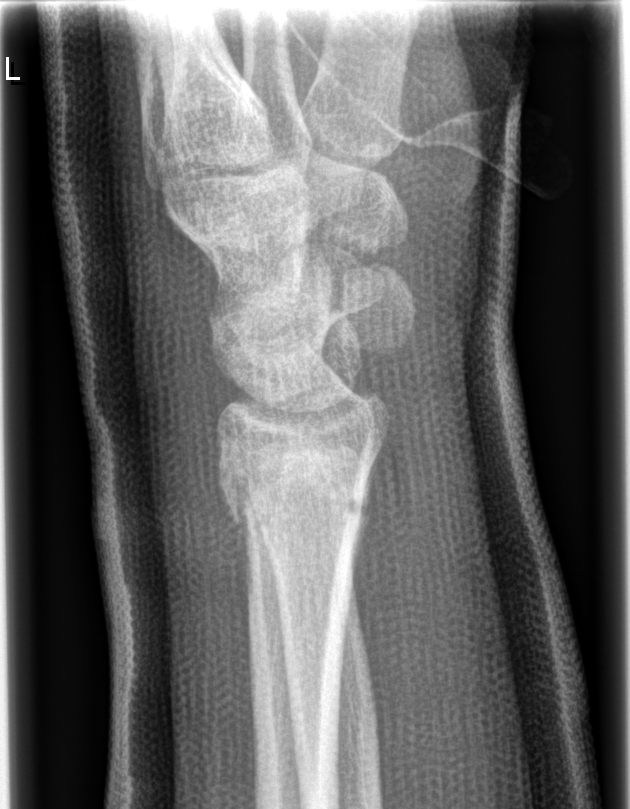 Lateral | left wrist radiograph | 18y M | imaged through cast | Siemens:
  # bounding boxes in image-pixel xyxy
  ao: 23r-M/3.1; 23u-E/7
  periostealreaction: 1 @ [x1=345, y1=447, x2=380, y2=619]
  fracture: [x1=219, y1=469, x2=376, y2=533]